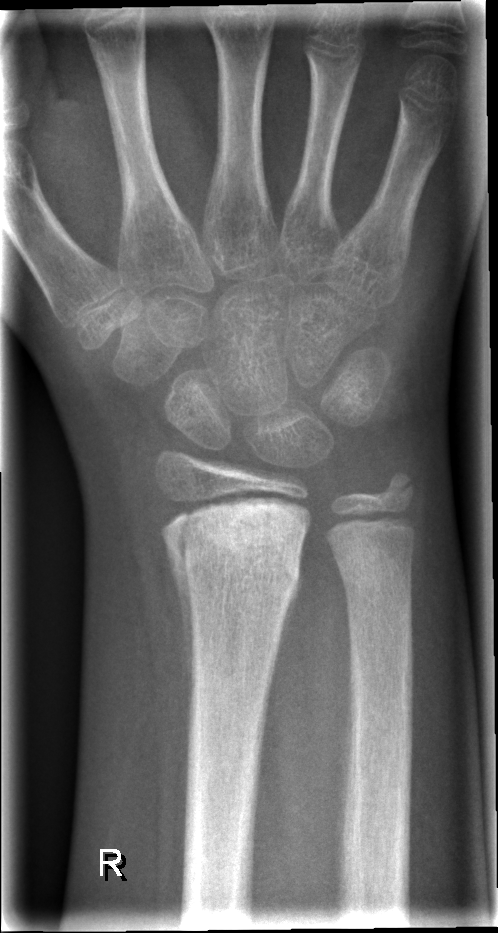

PA/AP view; R plain radiograph of the wrist; female, 8.4 yo
Fx — 162 501 314 612 | 374 462 421 509. Osteopenic. Two periosteal new bone at 166 543 197 731 | 270 563 304 694. Fracture classified AO/OTA 23r-E/2.1; 23u-E/7.